Posteroanterior projection; left wrist X-ray —
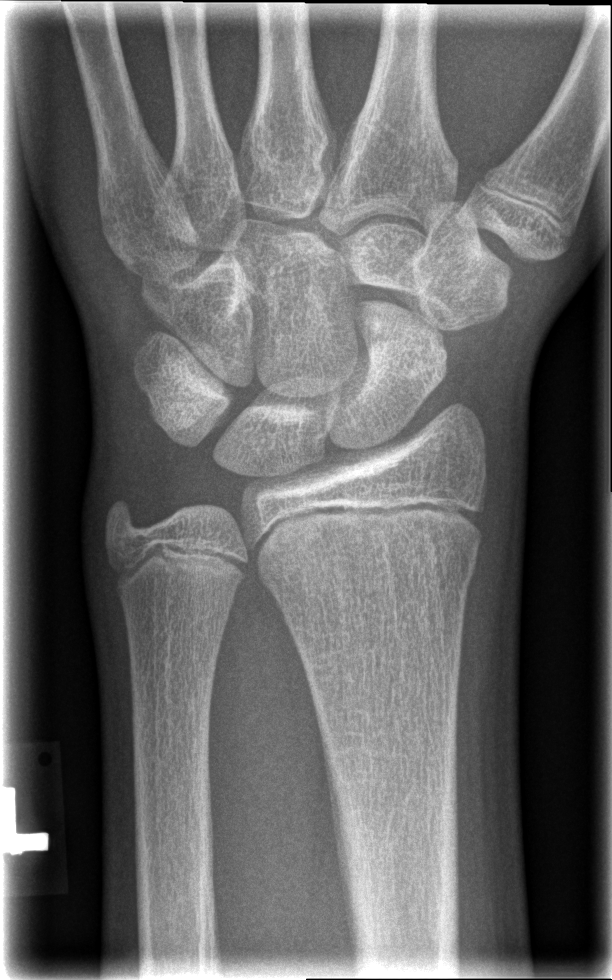

FINDINGS: (coordinates are [x1, y1, x2, y2] in image pixels) Bone fracture identified at (left=259, top=538, right=482, bottom=616).